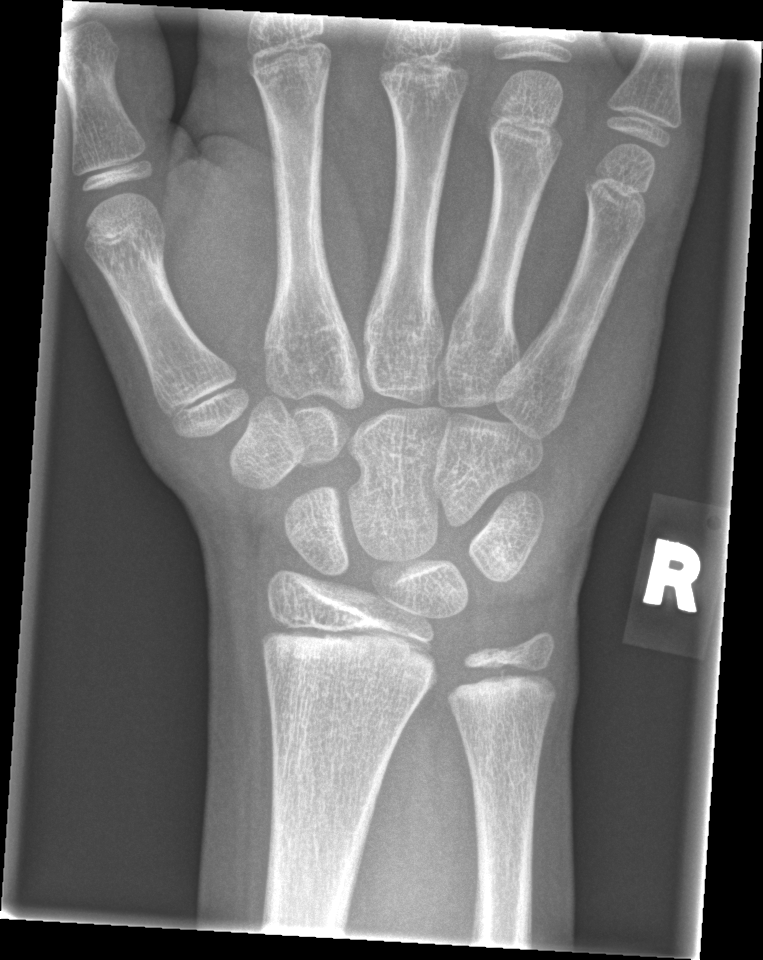 PA/AP projection; right wrist X-ray; 11.6y M; presentation radiograph; image 109.9 mm wide; 763 by 960 pixels
bone fracture = none labeled